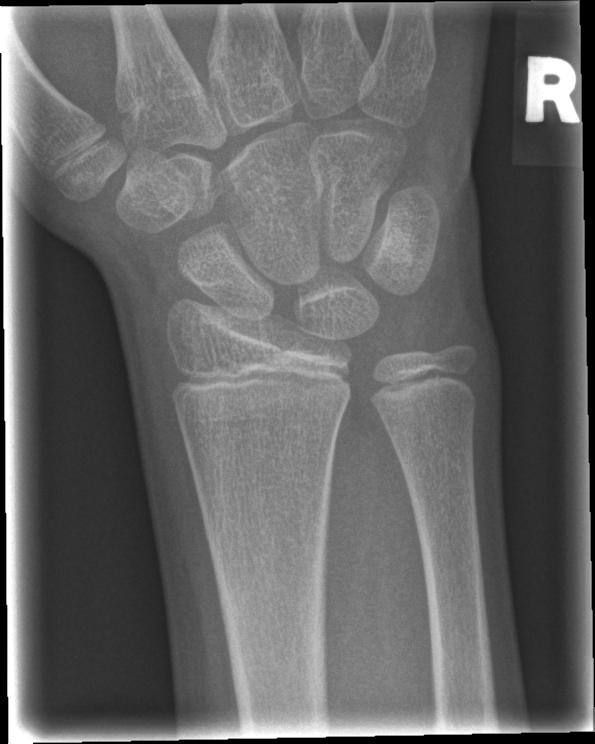

Right wrist XR; AP; 10.6-year-old boy; presentation radiograph
  fracture: none labeled